Left wrist XR | lateral view | follow-up study
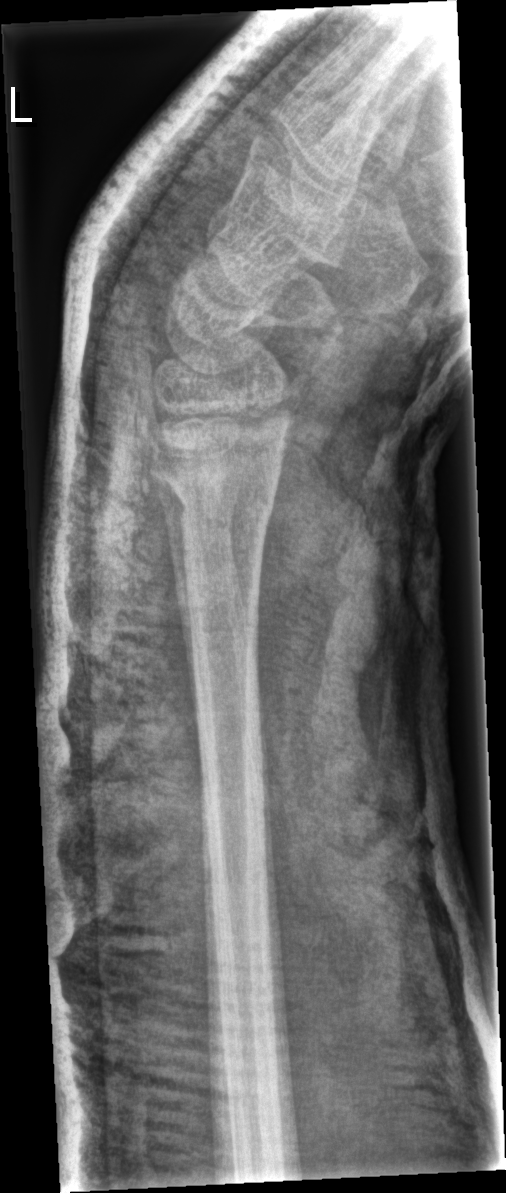 {
  "ao": "23r-M/2.1",
  "fracture": "163,465,282,525"
}